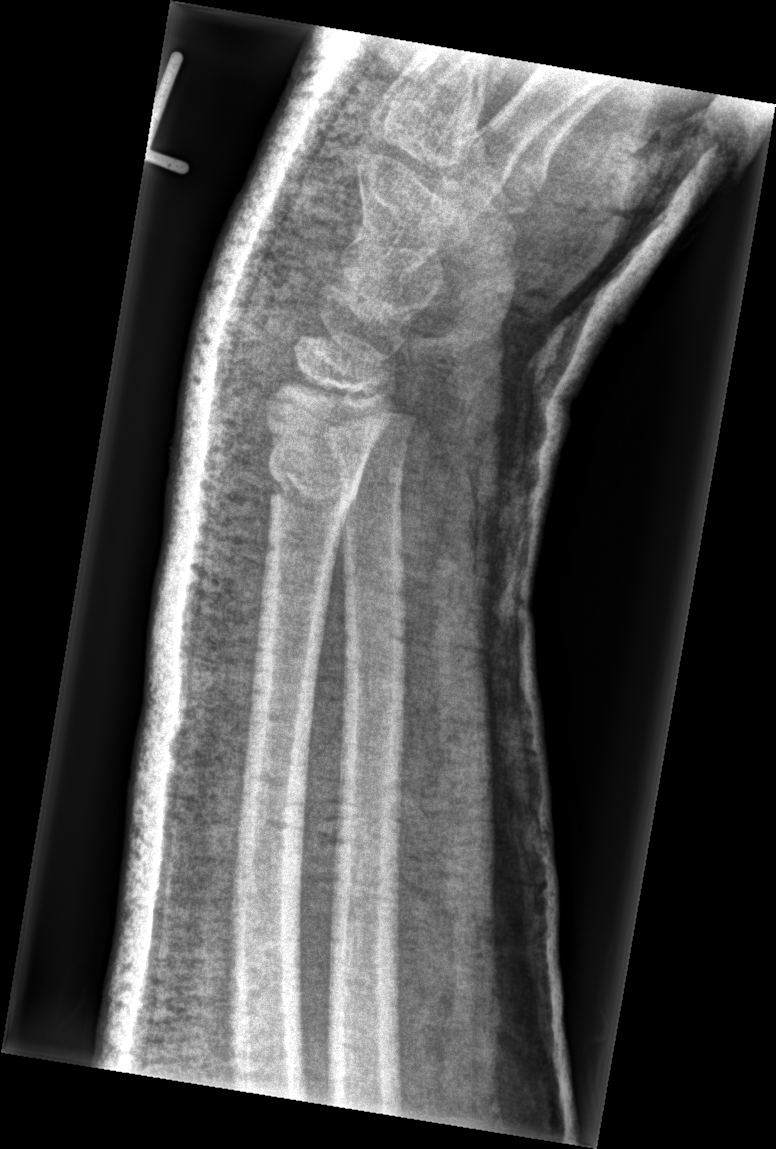

Lt pediatric wrist radiograph; lat; pediatric patient (female, age 7.9); follow-up study; in cast; detector: Siemens; image 111.7 mm wide:
Bounding boxes in image-pixel xyxy.
Fracture: bbox(264, 457, 364, 531).
Fracture classified AO/OTA 23r-M/3.1; 23u-M/2.1.